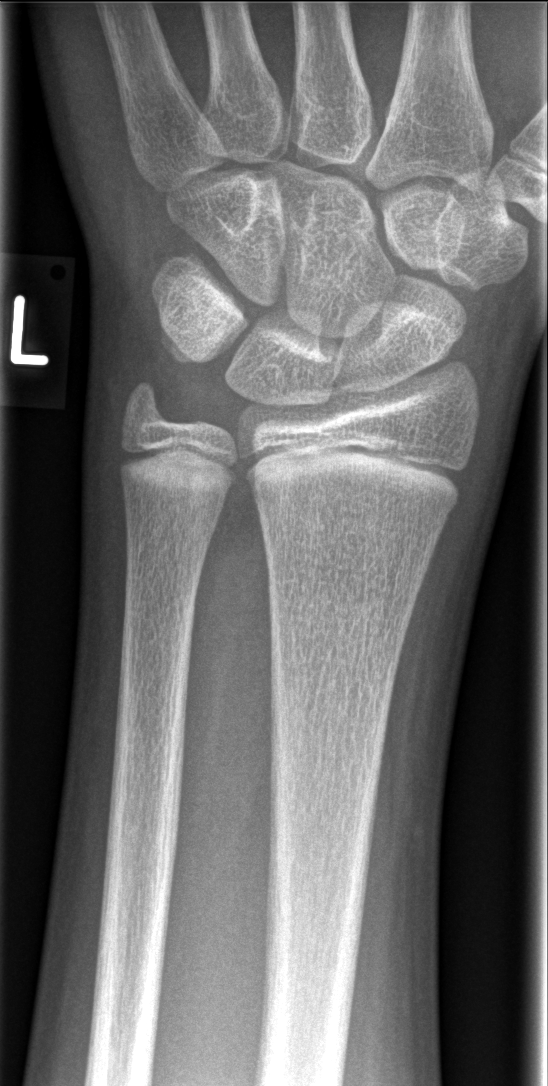
Left wrist pediatric wrist radiograph | PA/AP projection:
FINDINGS — (boxes as x1,y1,x2,y2 (top-left / bottom-right, pixel units)) Two bone anomalies at [x1=249, y1=445, x2=463, y2=515], [x1=116, y1=436, x2=238, y2=506]. No Fx annotated.